Lateral view, right wrist plain film, imaged through cast:
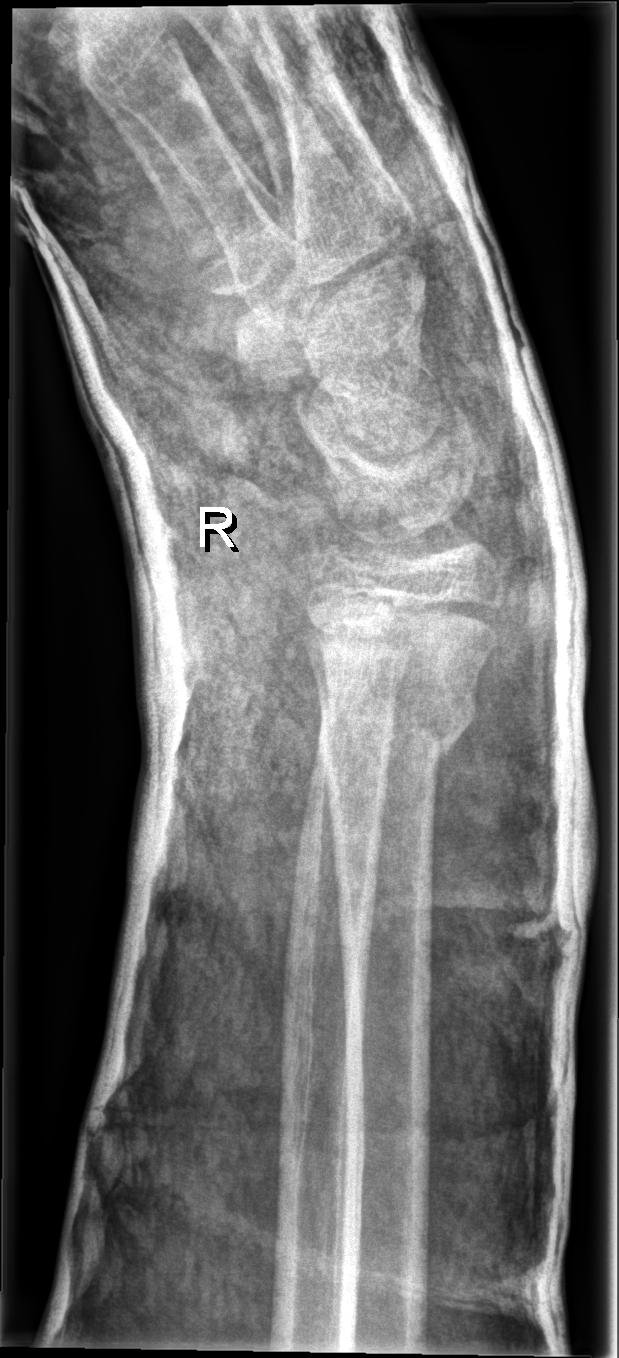 FINDINGS: (coordinates are [x1, y1, x2, y2] in image pixels) Bone fracture — (left=312, top=679, right=481, bottom=772).